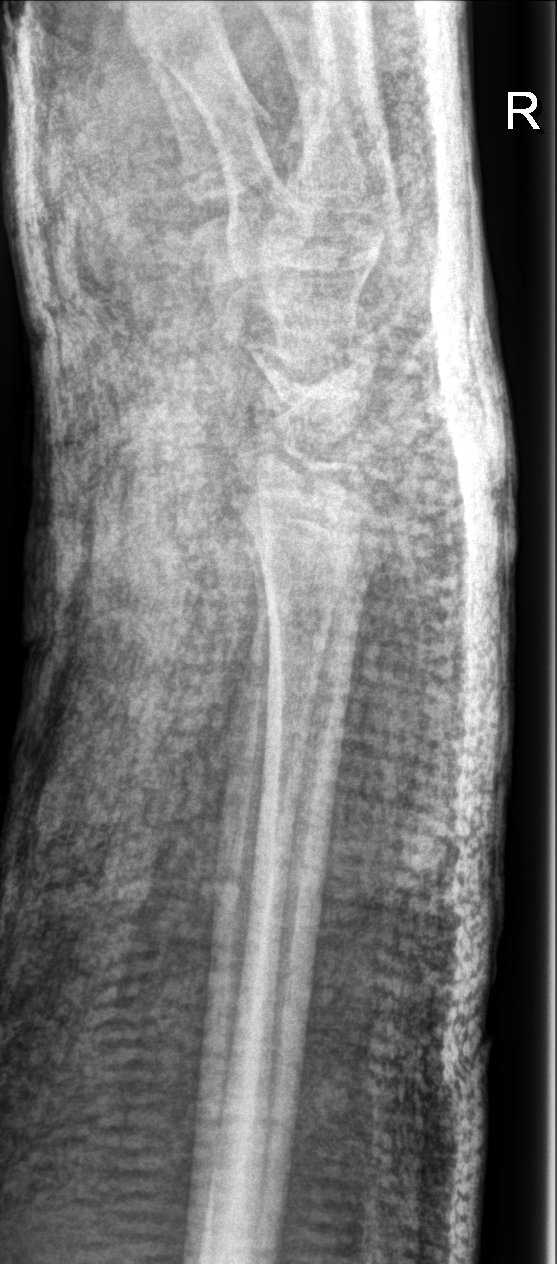
Lateral projection | right wrist plain radiograph of the wrist | male, 14 yo —
• Fracture present, though not clearly seen in this view.
• Fracture classified AO/OTA 23r-E/2.1; 23u-E/7.